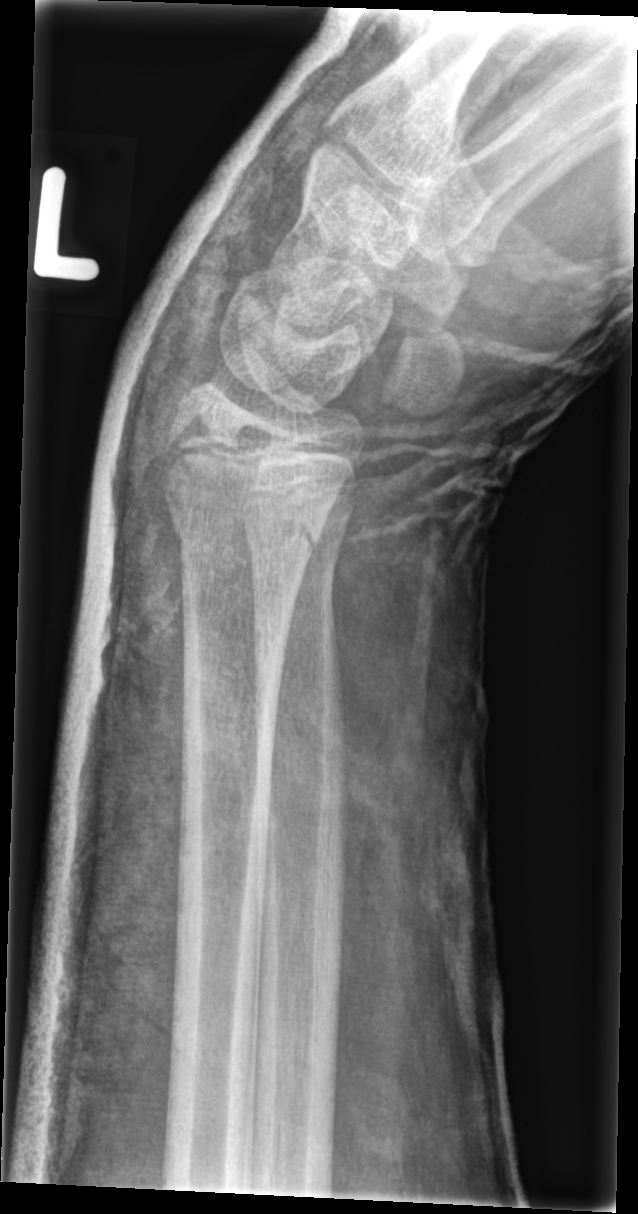 Left wrist radiograph; lat view; cast in situ; 638 by 1214 pixels.
Boxes as x1,y1,x2,y2 (top-left / bottom-right, pixel units). Fracture — (left=165, top=494, right=325, bottom=570). Fracture classified AO/OTA 23r-M/2.1; 23u-E/7.